PA view; Rt wrist plain film; presentation radiograph; Siemens; 63.2 mm image width.
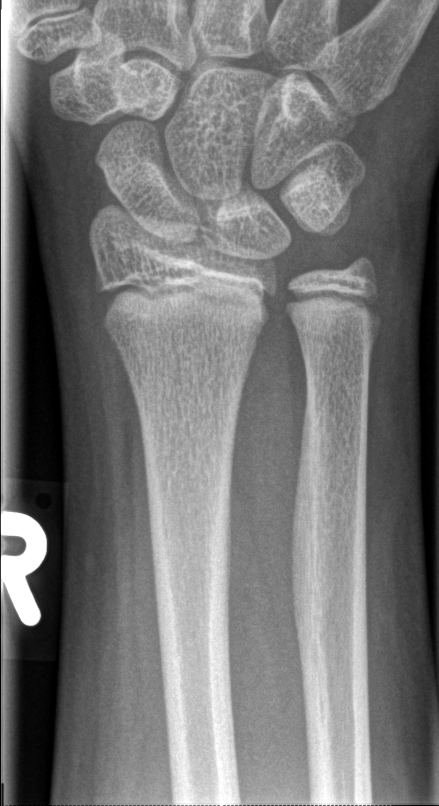
No fracture bounding box.